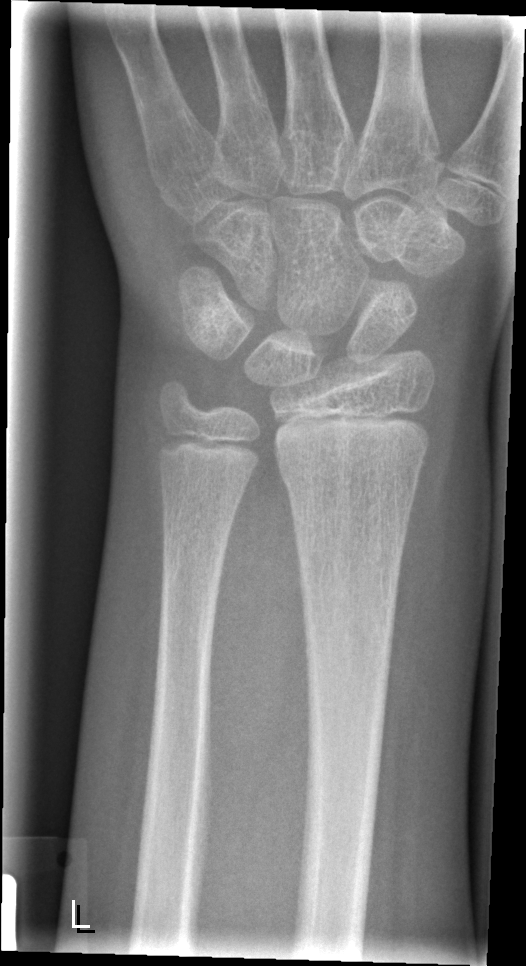 AP view; Lt wrist XR; girl, 8.7 yo; acquired on Siemens
AO classification = 23r-M/2.1
Fx = 1 @ (left=276, top=457, right=422, bottom=512)